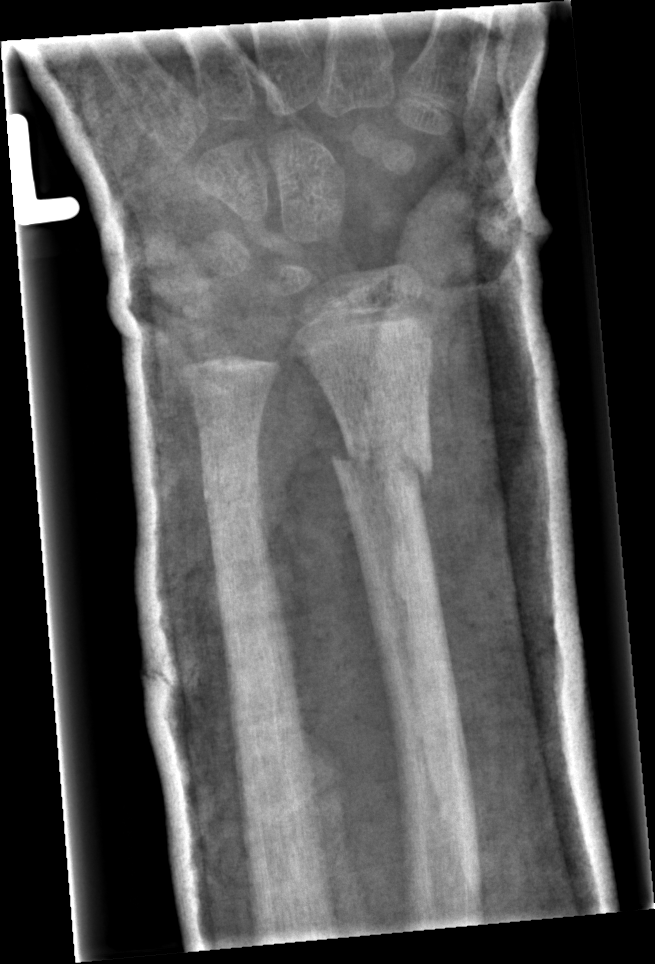 Frontal projection · left plain radiograph of the wrist · 7y M · cast present · image width 94.3 mm.
{
  "fracture": "bbox(327, 408, 436, 501); bbox(200, 451, 264, 517)"
}